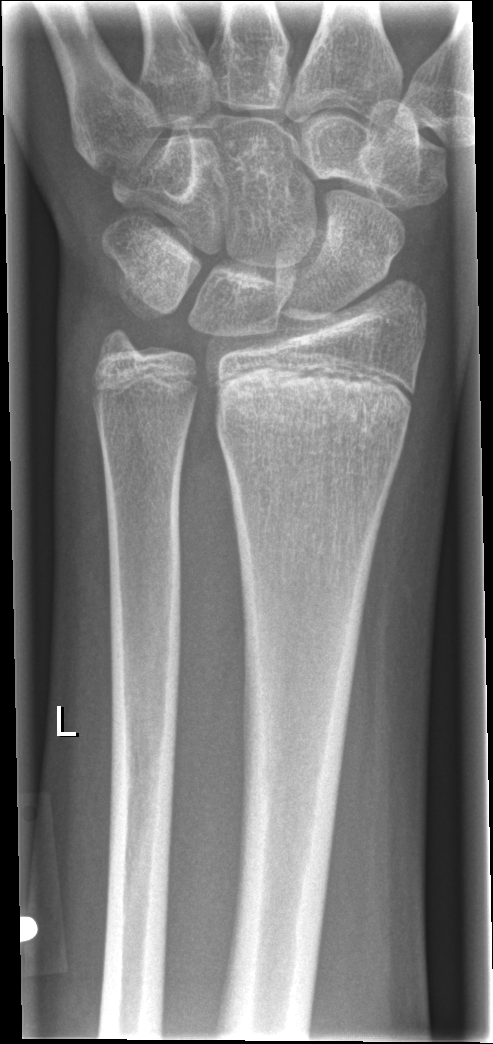

PA/AP projection | left wrist radiograph | 14.7-year-old girl.
AO/OTA = 23r-M/2.1
Bone fracture = <207,368>-<417,443>